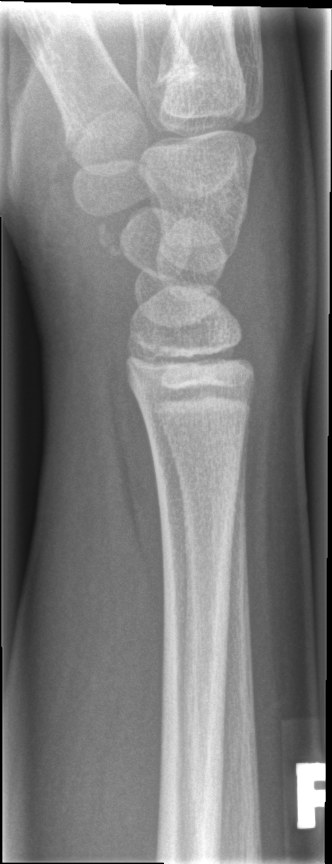 Lateral | Rt wrist XR | pediatric patient (male, age 11.2) | Siemens —
FINDINGS: Fx: none.